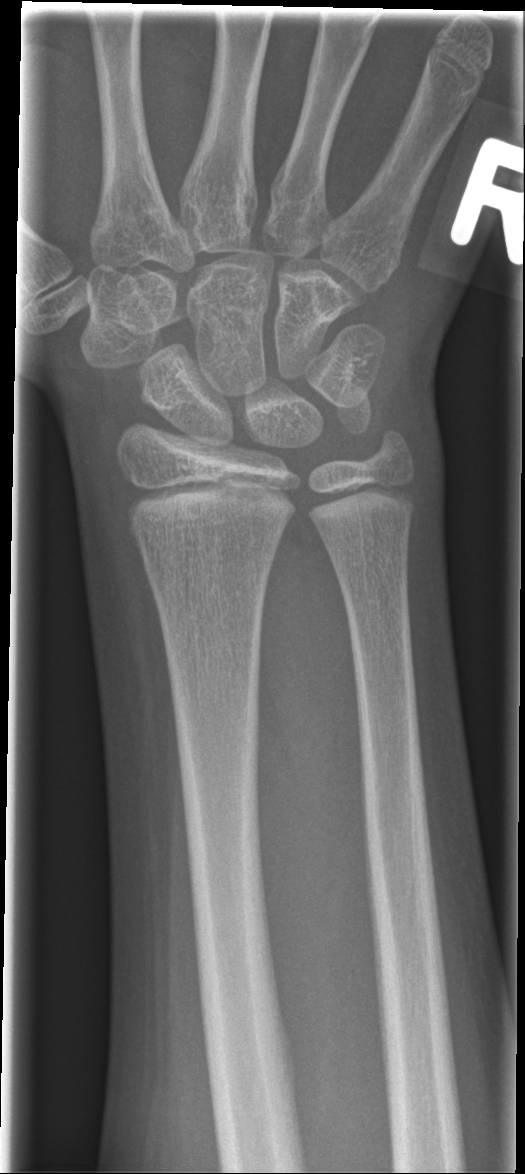 Frontal view · R wrist X-ray.
bone fracture = none labeled